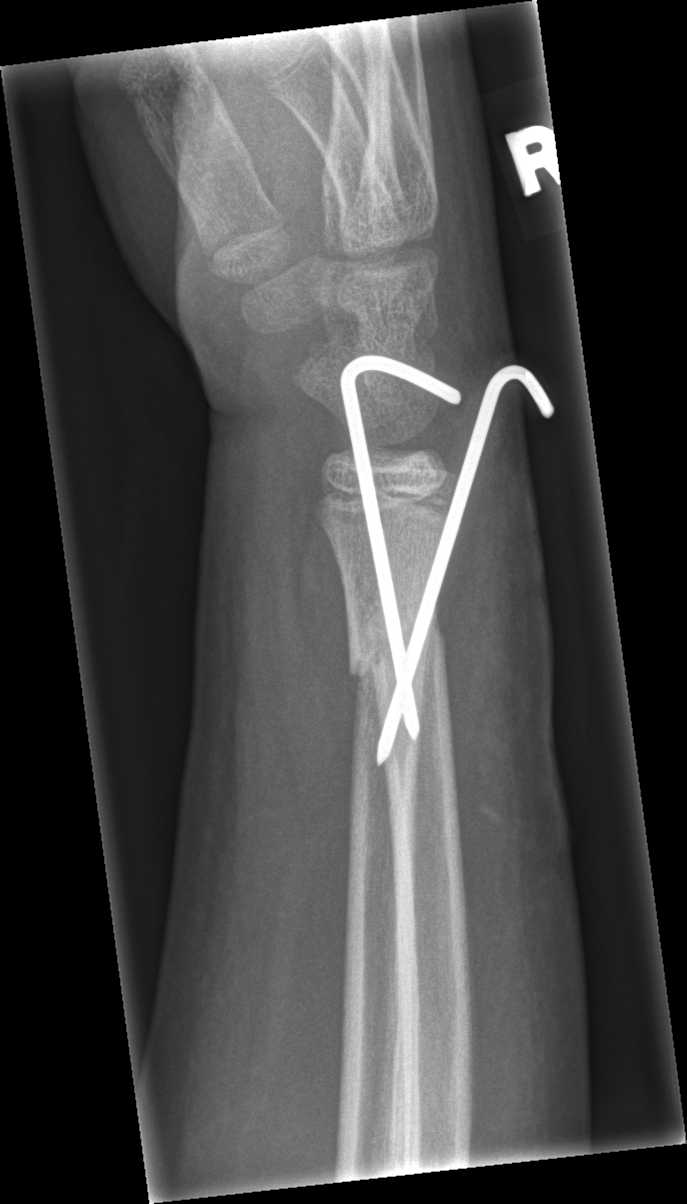 Lateral; R wrist X-ray; male, 9.5 yo; image size 687x1204:
Q: Any metal present?
A: Hardware: [x1=339, y1=354, x2=554, y2=767]
Q: Fracture present?
A: Bone fracture identified at [x1=347, y1=610, x2=448, y2=698]
Q: AO code?
A: AO/OTA classification: 23r-M/3.1; 23u-M/2.1